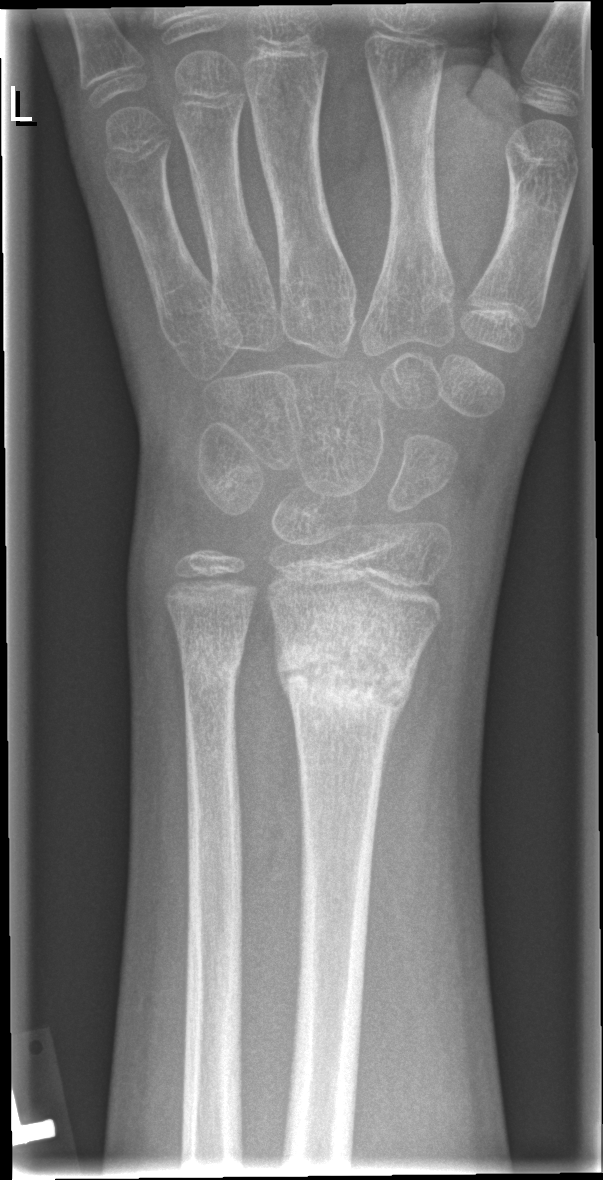 AP · left wrist plain film · 86.8 mm image width.
AO code = 23-M/3.1
Fx = [x1=284, y1=611, x2=416, y2=731] [x1=179, y1=637, x2=252, y2=703]